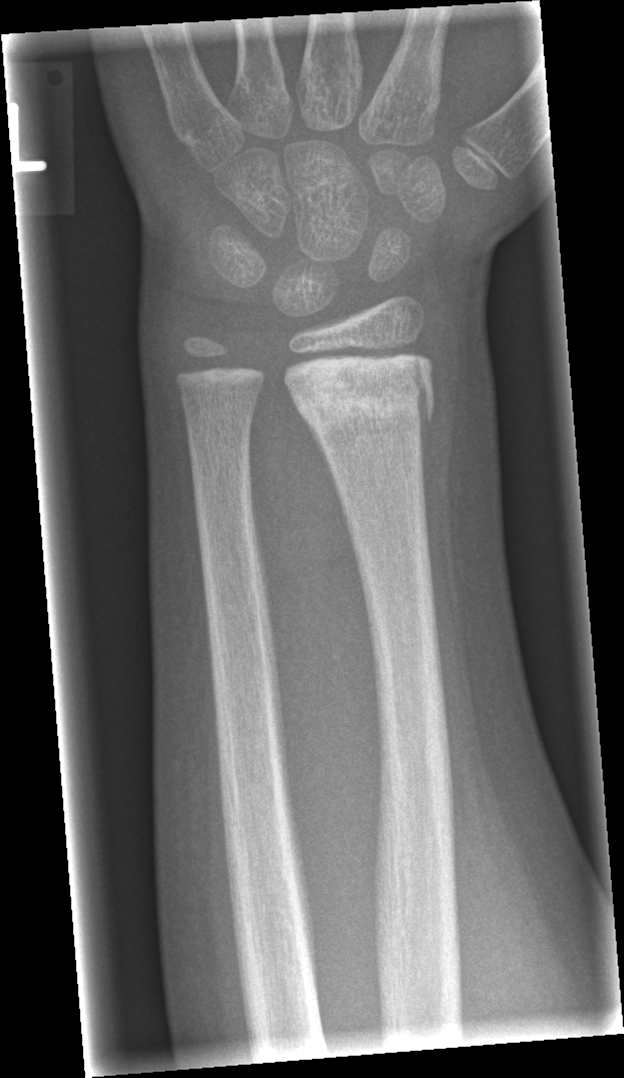

AP view, left wrist XR, age 7.6 y, girl.
Boxes as x1,y1,x2,y2 (top-left / bottom-right, pixel units). Osteopenia. Fracture — bbox(289, 347, 437, 440).